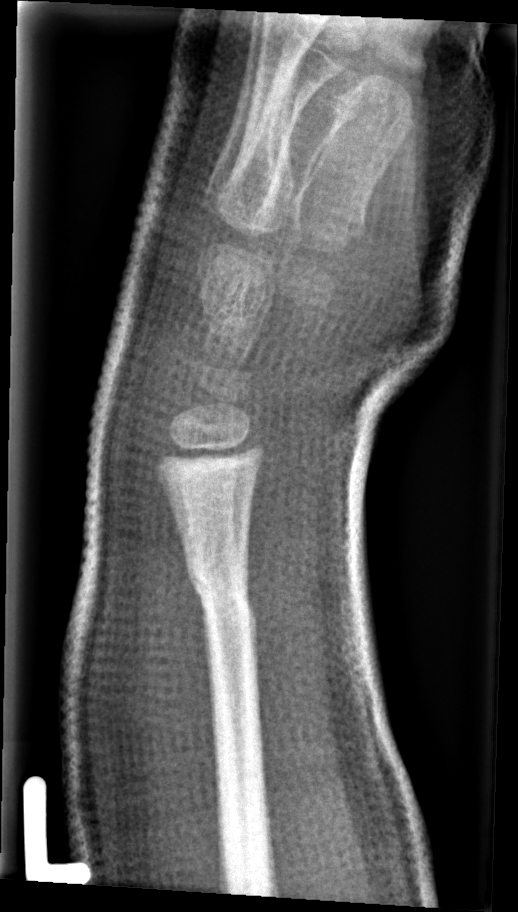

Lateral · Lt plain radiograph of the wrist · cast present · Siemens:
  fracture: 185,560,259,635
  ao: 23r-M/3.1; 23u-M/2.1